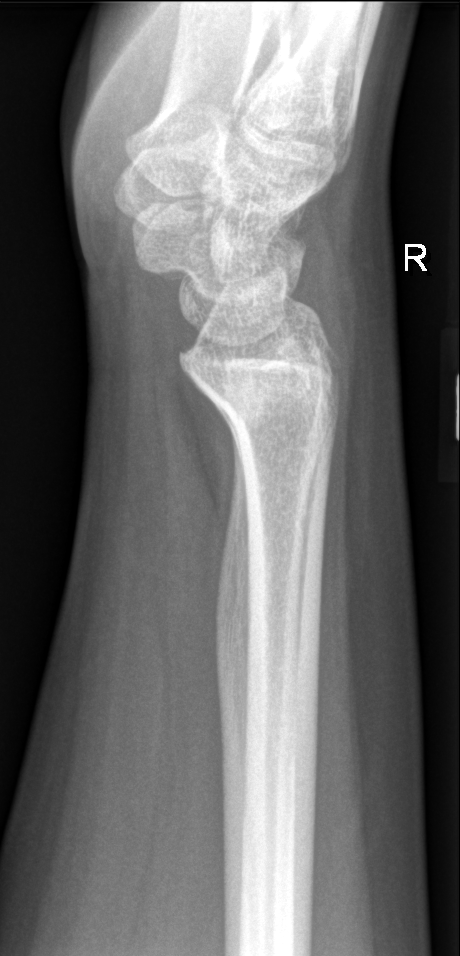 Right wrist radiograph | lat | age 16.1 y, female | follow-up study | 460x956.
FINDINGS: One bone fracture at (left=175, top=340, right=347, bottom=388). AO code 23r-M/2.1.